Posteroanterior view, left wrist X-ray, follow-up study, detector: Siemens: 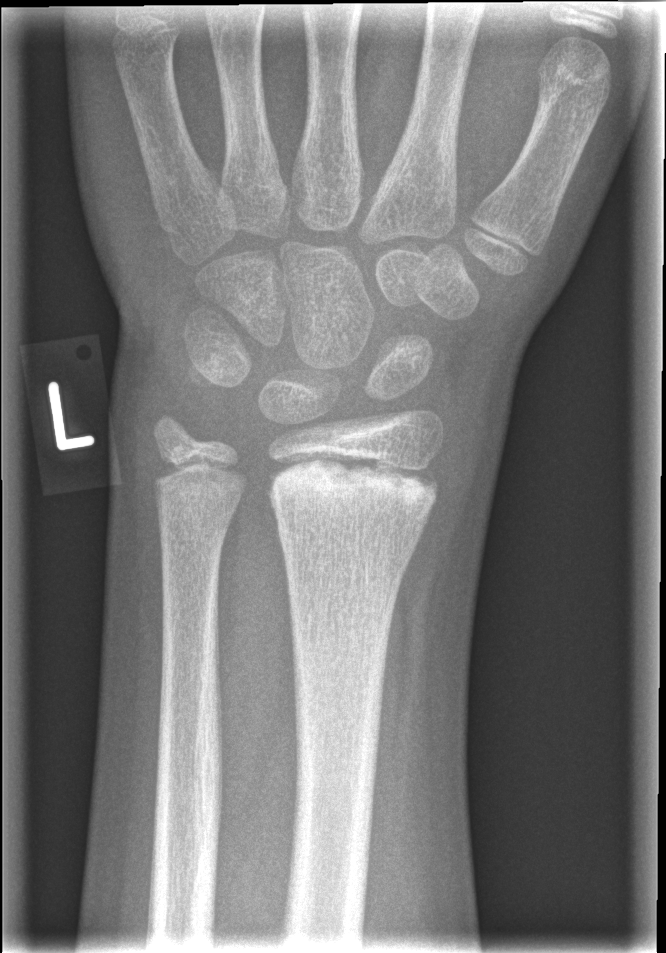 FINDINGS: AO code 23r-E/1. Bone fracture — bbox(263, 444, 443, 533).